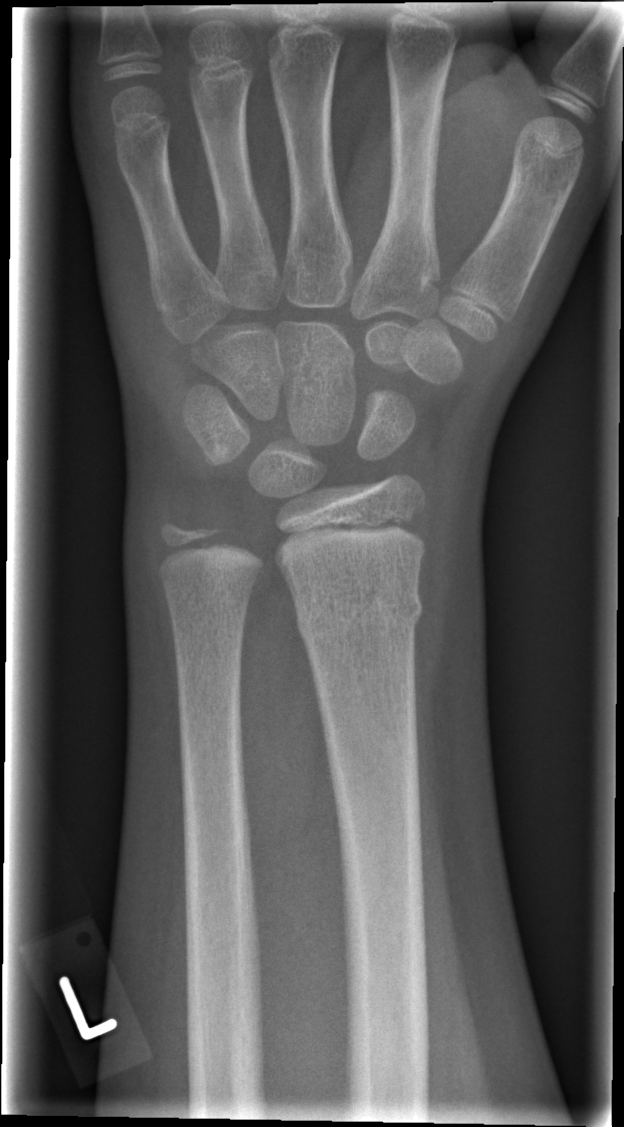
AP; L wrist X-ray; pediatric patient (girl, age 7.6); 89.9 mm image width; 624x1127.
Findings: Fracture classified AO/OTA 23-M/2.1. Bone fracture: 292,582,426,641.